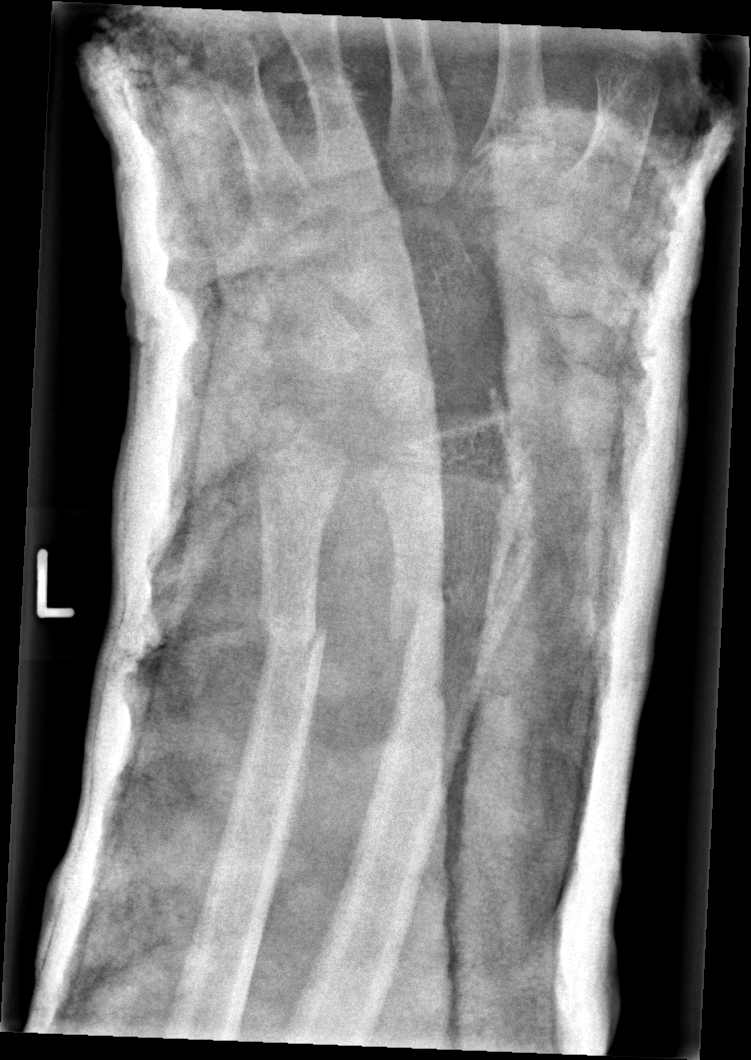

Posteroanterior view; L wrist XR; male, 8 yo; follow-up study; cast in situ; image 108.1 mm wide
Bone fracture: 386 575 520 673; 251 599 331 665
AO/OTA: 23-M/3.1